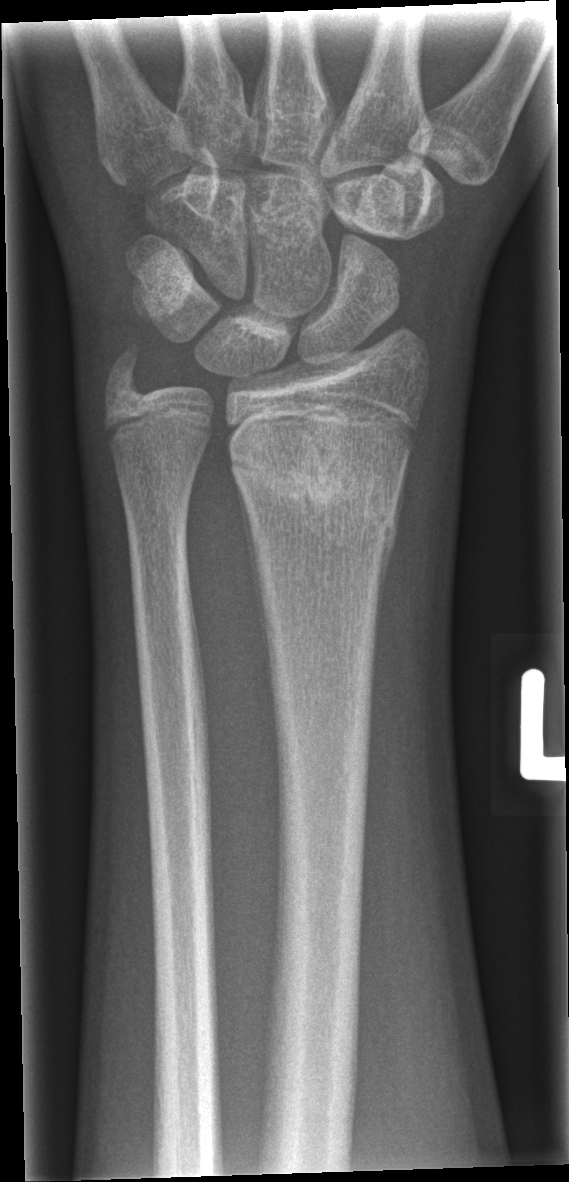

PA/AP view · left wrist radiograph · follow-up · image width 81.9 mm.
Coordinates are [x1, y1, x2, y2] in image pixels. Two periosteal thickening at 235,477,276,699
  373,453,408,665. Fracture classified AO/OTA 23r-M/3.1; 23u-E/7. Fracture: 227,427,403,556 | 99,339,155,418.